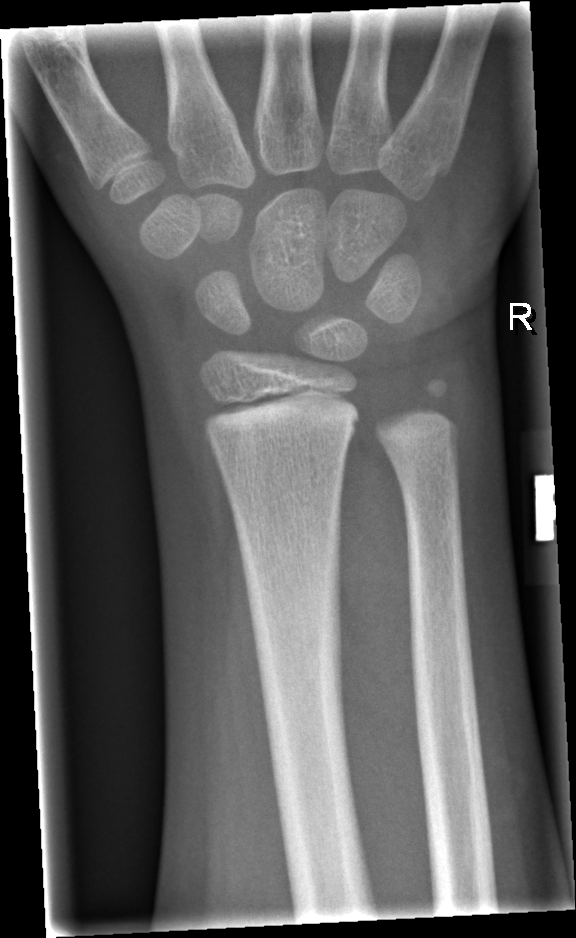 R plain radiograph of the wrist; posteroanterior view; index exam; findings marked uncertain by the reading radiologist —
Findings: No Fx annotated.